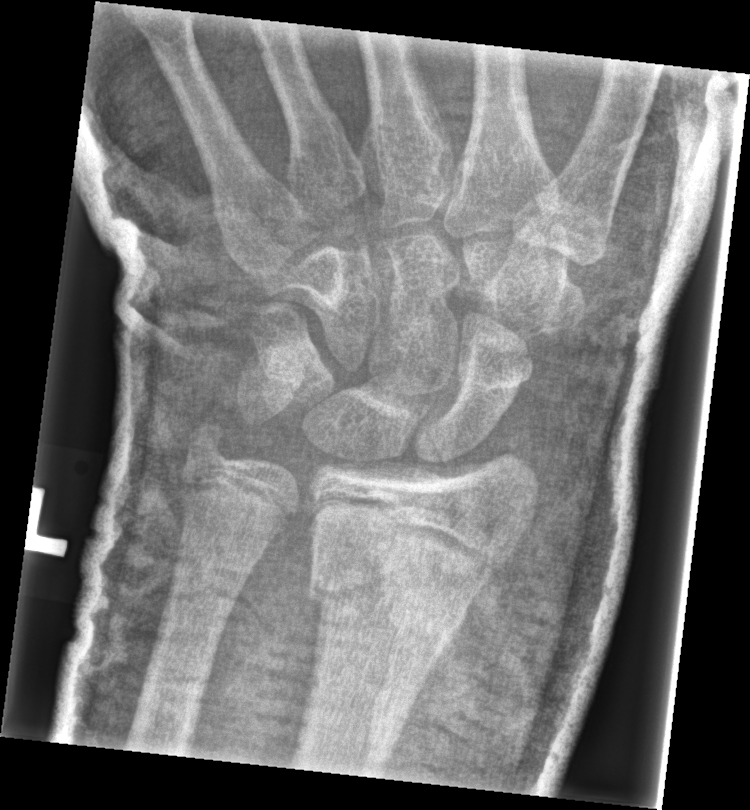

Frontal view · left wrist XR · 15.1-year-old boy · 108.0 mm image width · 750x810 —
Fracture identified at bbox(305, 562, 488, 666), bbox(181, 415, 234, 468).